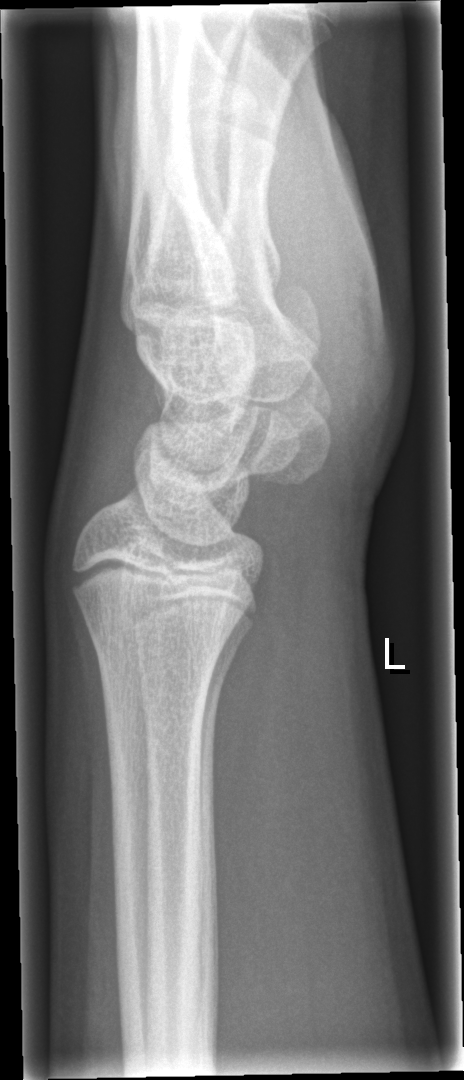
Lateral projection · left wrist plain film · female, 13.3 yo · initial study · findings marked uncertain by the reading radiologist:
bone fracture = 1 @ [77, 599, 226, 687]